Posteroanterior projection · left wrist plain film · 9.8y M · Siemens.

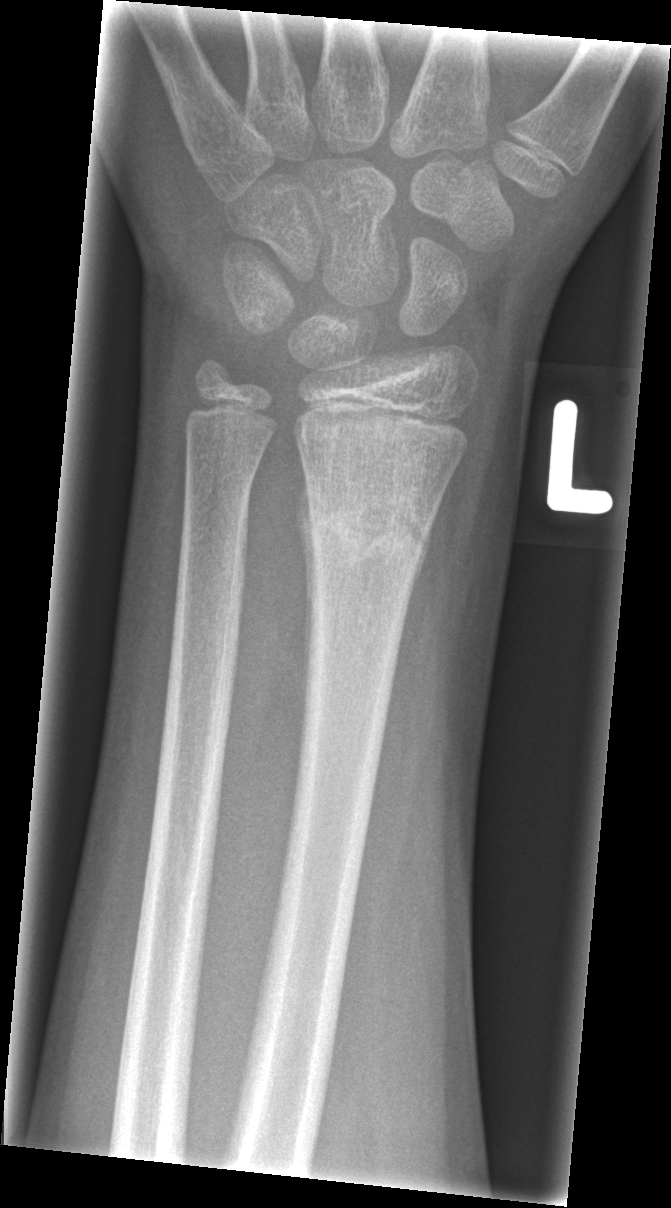 (pixel coordinates, top-left origin, xyxy)
bone fracture = 291 486 446 568
osteopenia = present
periosteal new bone = 1 @ 293 457 317 699